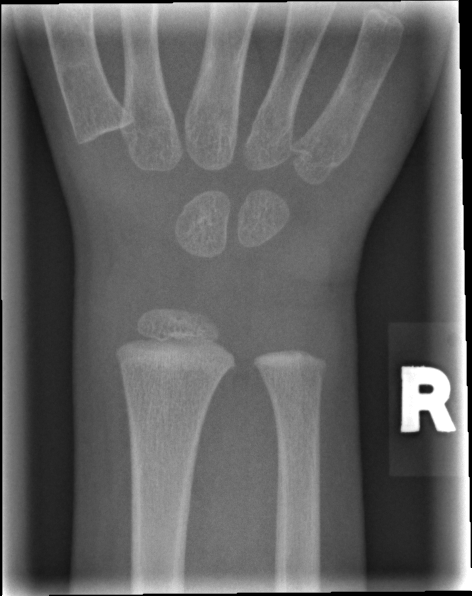

PA/AP projection, right wrist X-ray, presentation radiograph, 68.0 mm image width
fracture: none labeled